PA view, left wrist XR, pediatric patient (male, age 14.5): 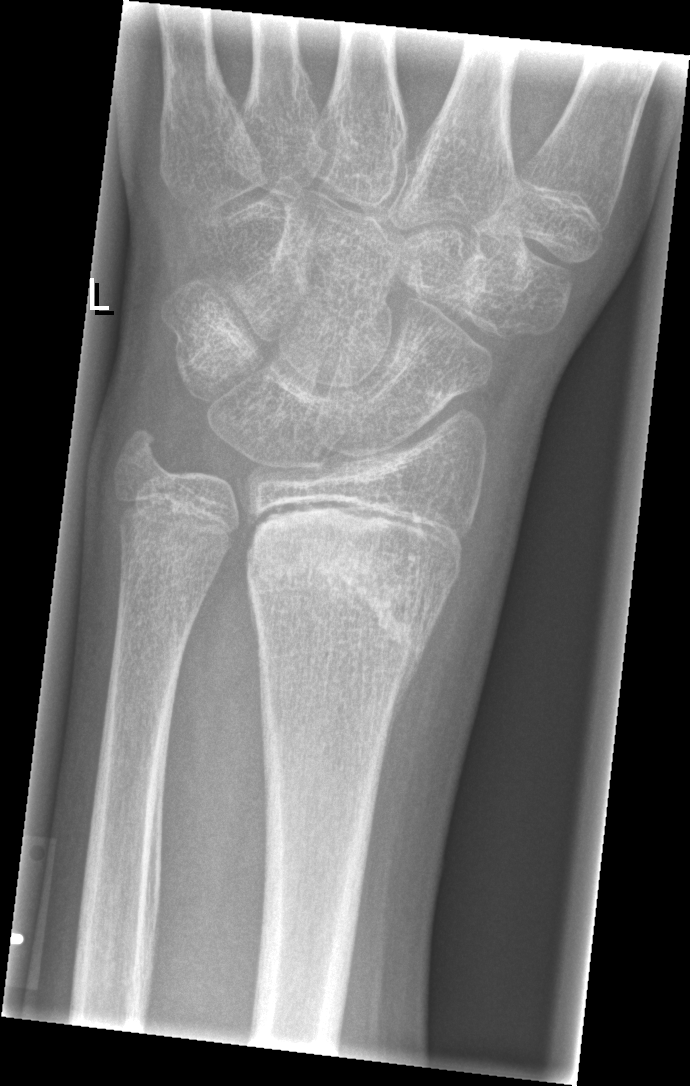
  # bounding boxes in image-pixel xyxy
  periostealreaction: 1 @ 375,639,428,789
  osteopenia: present
  fracture: 243,532,441,674; 108,424,176,494